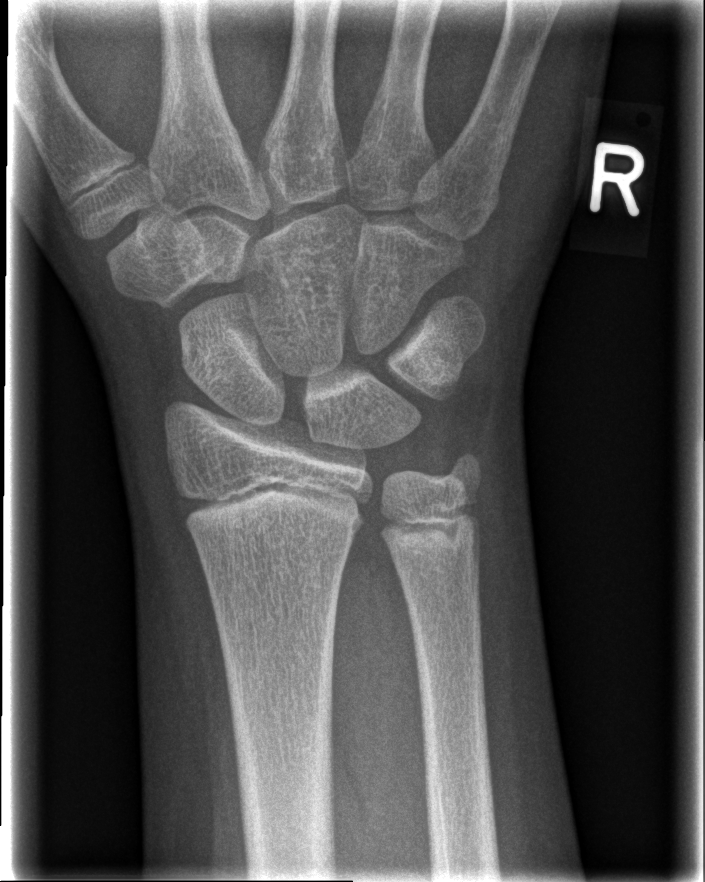 Right wrist radiograph | frontal view | Siemens —
• No Fx annotated.